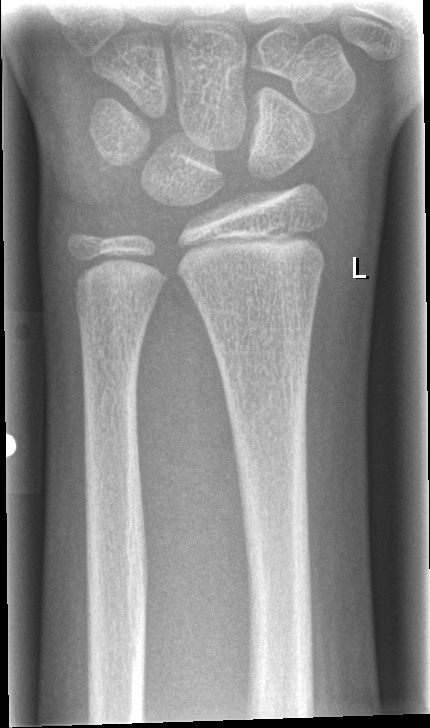

Posteroanterior projection · left wrist X-ray · girl, 8.2 yo · acquired on Siemens:
No Fx annotated.